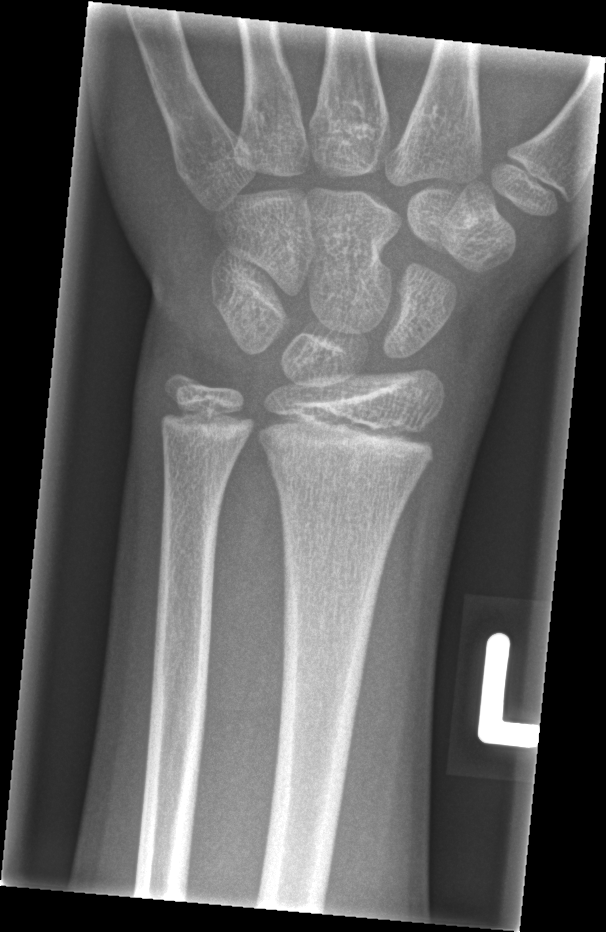

L wrist X-ray | frontal view.
Q: Locate any fractures.
A: Fracture present, though not clearly seen in this view